Right wrist radiograph, lateral, pediatric patient (male, age 15.2), image width 54.7 mm 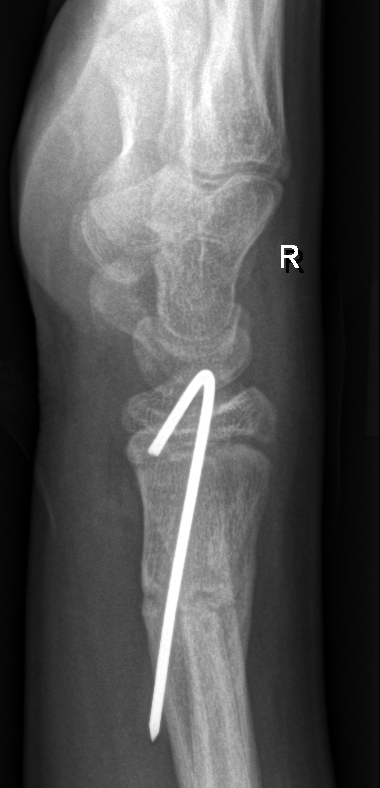
Findings: Osteopenia. One hardware at (143, 357, 221, 746). Fracture — (137, 493, 259, 675). Periosteal new bone: (233, 523, 256, 664).